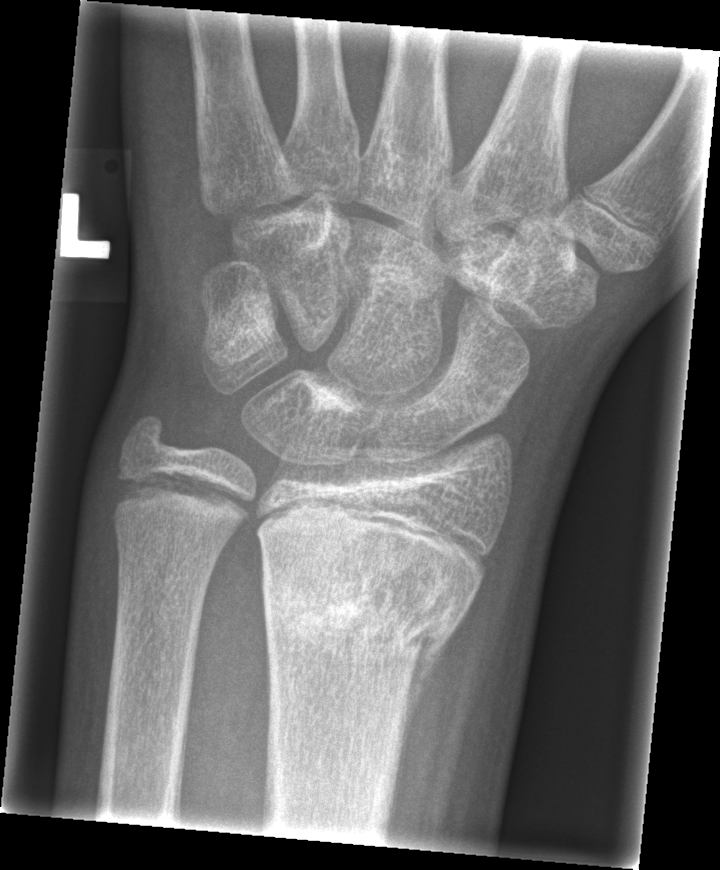
Left wrist XR · frontal projection · image size 720x870:
Q: Locate any periosteal reaction.
A: Periosteal thickening identified at (left=396, top=636, right=449, bottom=789)
Q: Fracture present?
A: Fx: (left=255, top=529, right=492, bottom=679), (left=108, top=456, right=253, bottom=541)
Q: Is there osteopenia?
A: Decreased bone density (osteopenia)